Lateral · R wrist plain film · 18-year-old female · acquired on Siemens
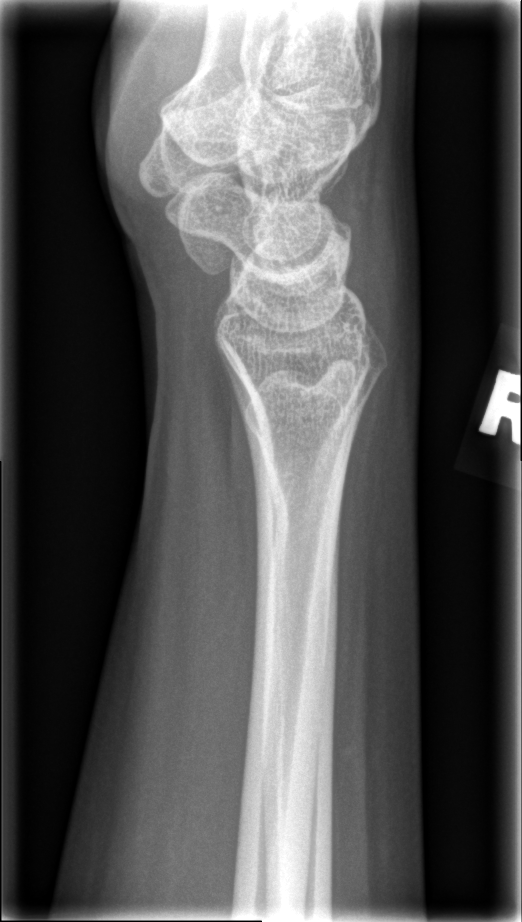 Fracture: none labeled.